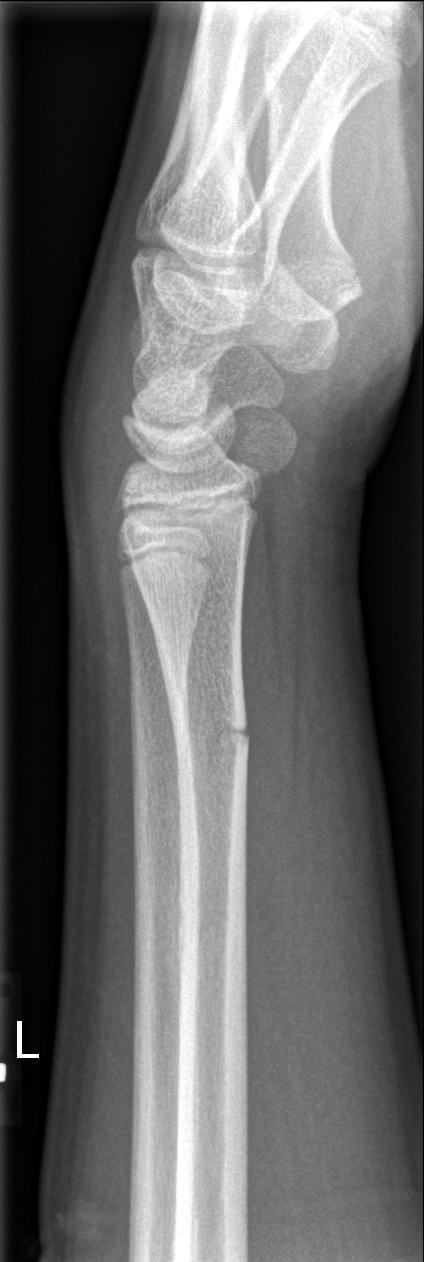
Left wrist X-ray, lateral projection, pediatric patient (male, age 14.9):
Q: Locate any fractures.
A: Fx — (170, 708, 253, 764)